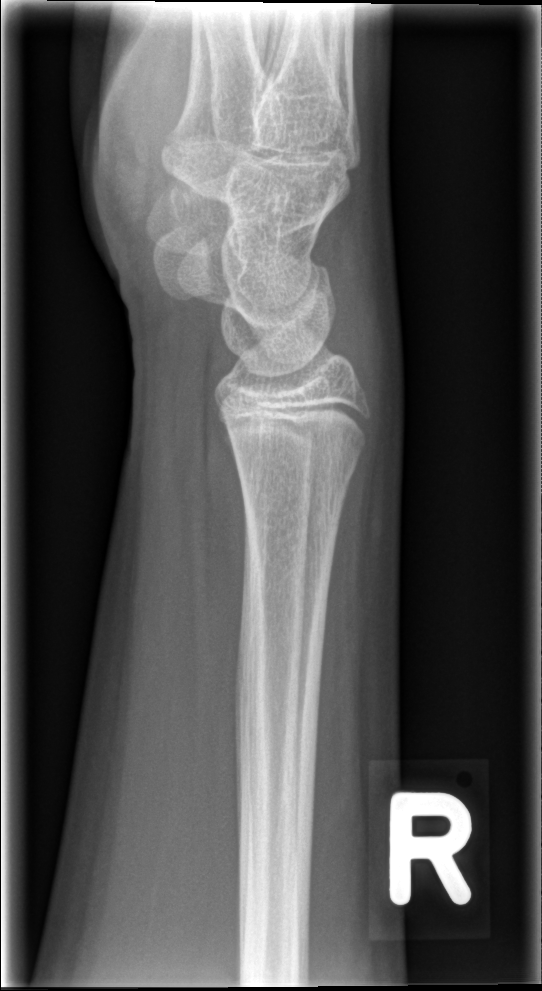
Right wrist XR, lat, index exam, image width 78.0 mm, image size 542x991 —
• No fracture labeled.